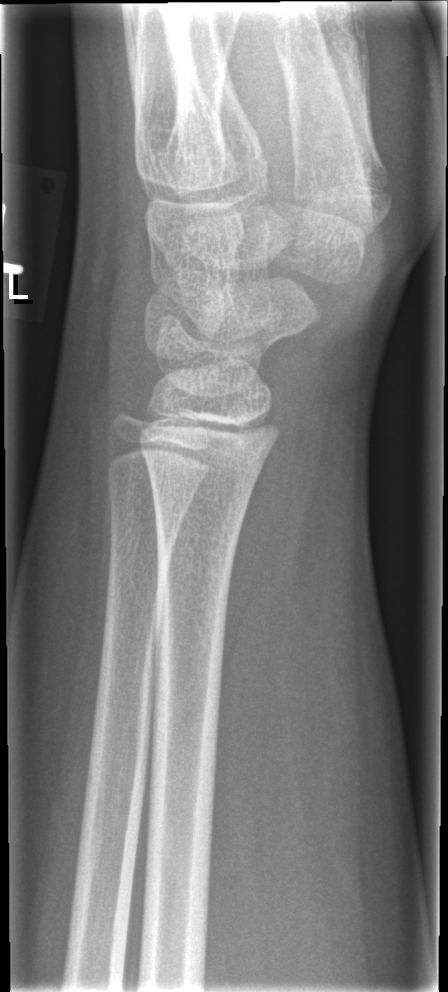

Lat view | left wrist XR | acquired on Siemens.
Q: Is there a fracture?
A: No fracture bounding box